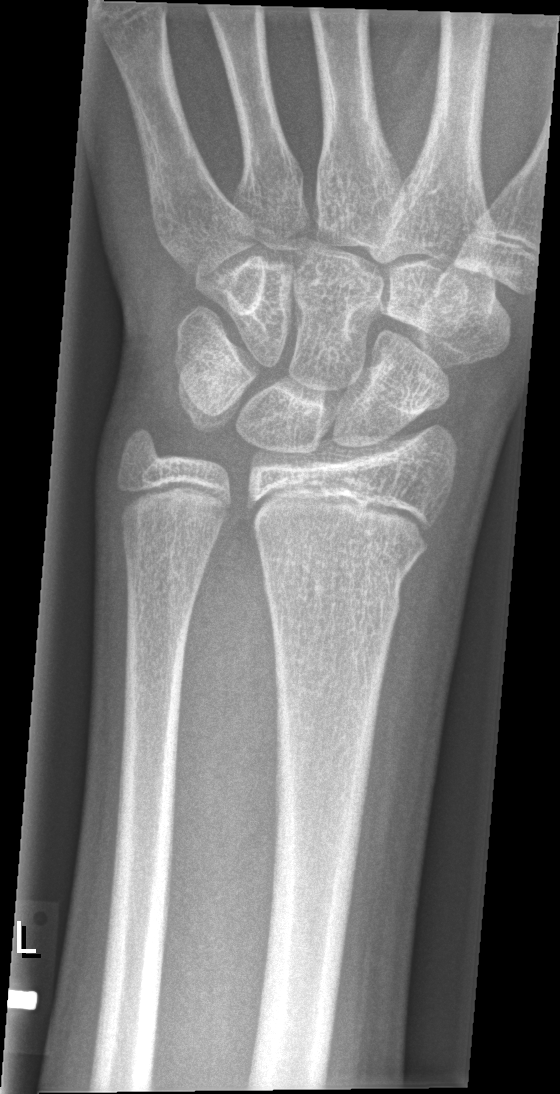

Left wrist pediatric wrist radiograph | PA view | index exam | image width 80.6 mm —
Bounding boxes in image-pixel xyxy. Fracture — bbox(257, 538, 428, 622).